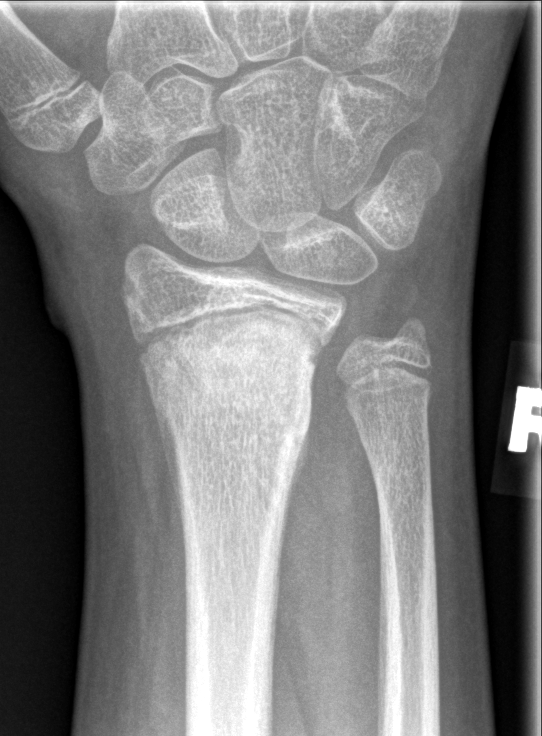 R pediatric wrist radiograph, frontal view:
{
  "_coords": "pixel coordinates, top-left origin, xyxy",
  "osteopenia": "present",
  "fracture": "(left=132, top=300, right=331, bottom=453)",
  "ao": "23r-E/2.2",
  "periostealreaction": "(left=154, top=411, right=186, bottom=543), (left=289, top=434, right=310, bottom=495)"
}